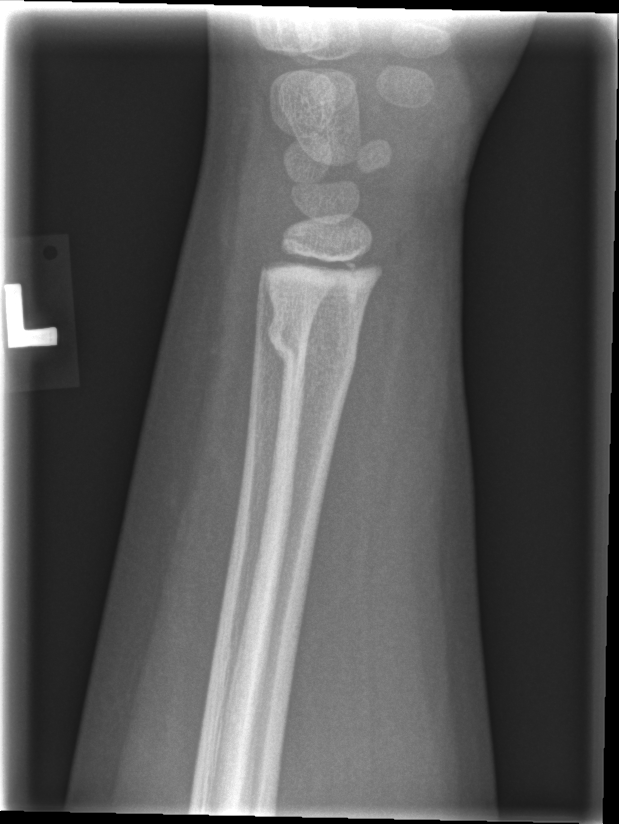 Lt wrist XR, lat projection, 5.7y F —
(bounding boxes in image-pixel xyxy)
Fracture = (266, 307, 361, 385)
AO classification = 23r-M/2.1